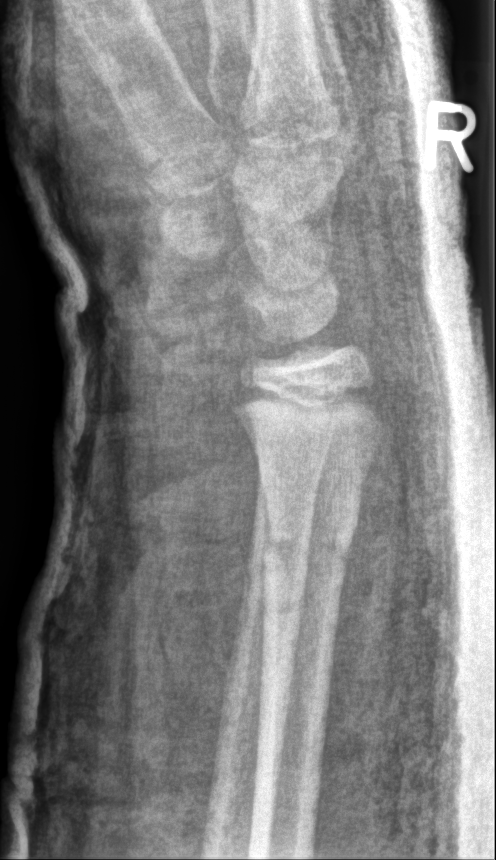 Rt wrist XR, lat, girl, 9.5 yo —
• Fracture identified at 258 513 356 582.